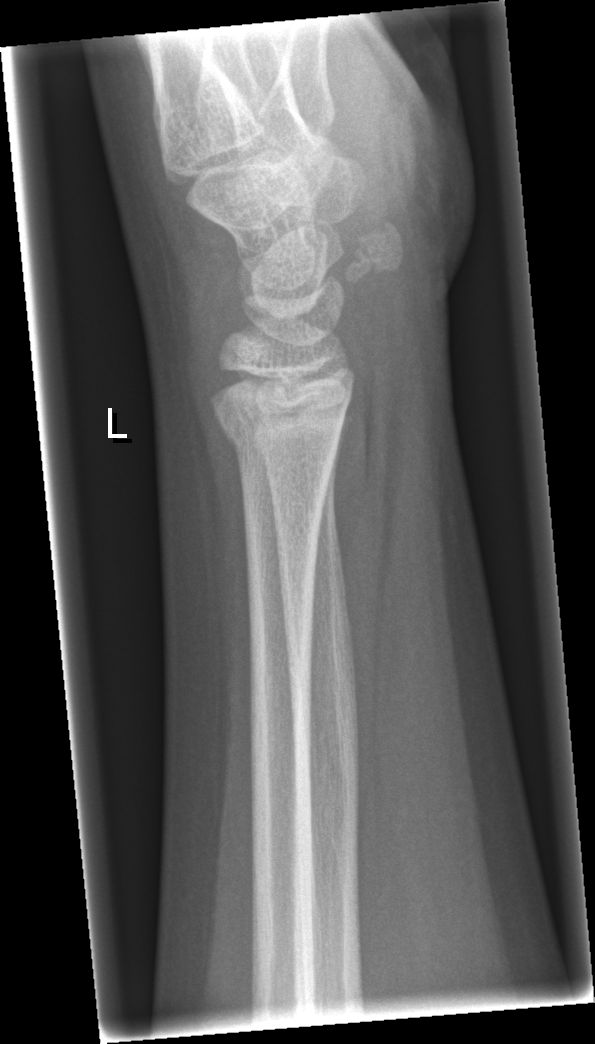
Lat projection | left wrist X-ray | presentation radiograph
* One fracture at 215,400,349,465.